Left wrist plain radiograph of the wrist · posteroanterior projection · 620 x 932 px.

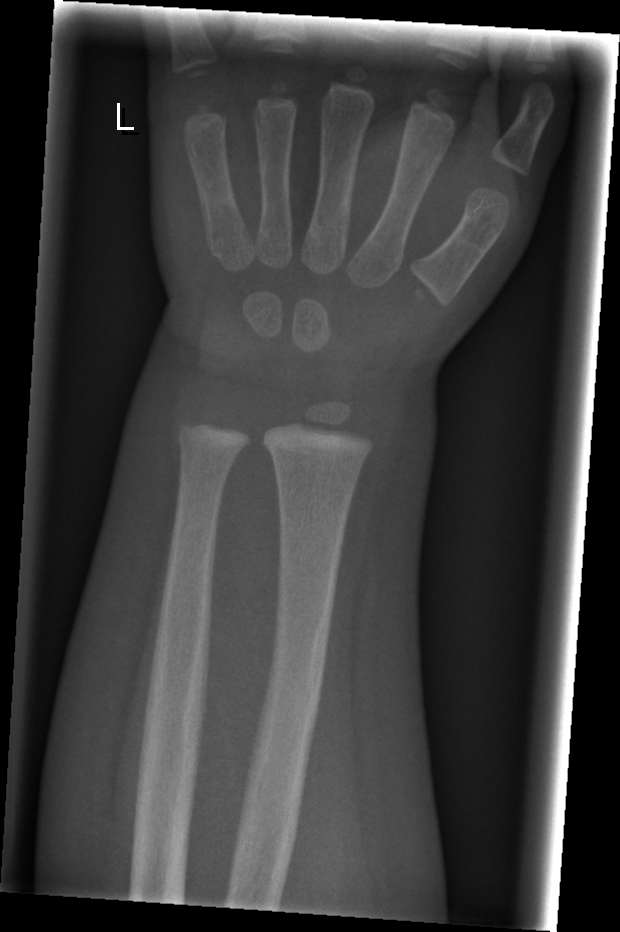
No Fx annotated.